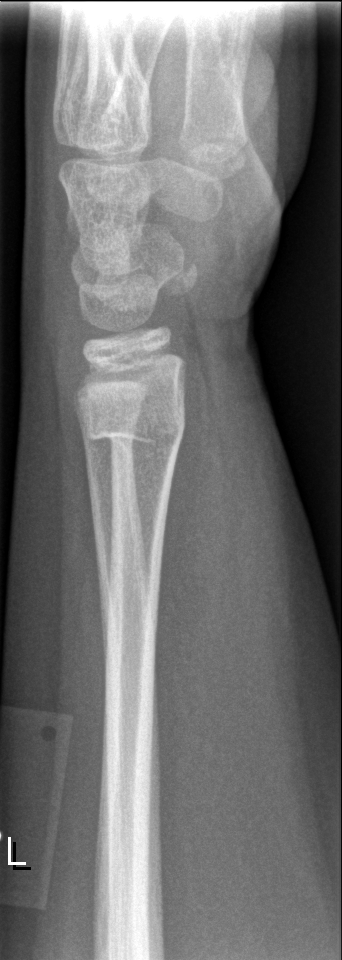

Lateral projection; Lt wrist X-ray; age 8.1 y, girl
{
  "ao": "23r-M/3.1",
  "pronatorsign": "1 @ <151,409>-<230,830>",
  "fracture": "1 @ <75,399>-<187,461>"
}